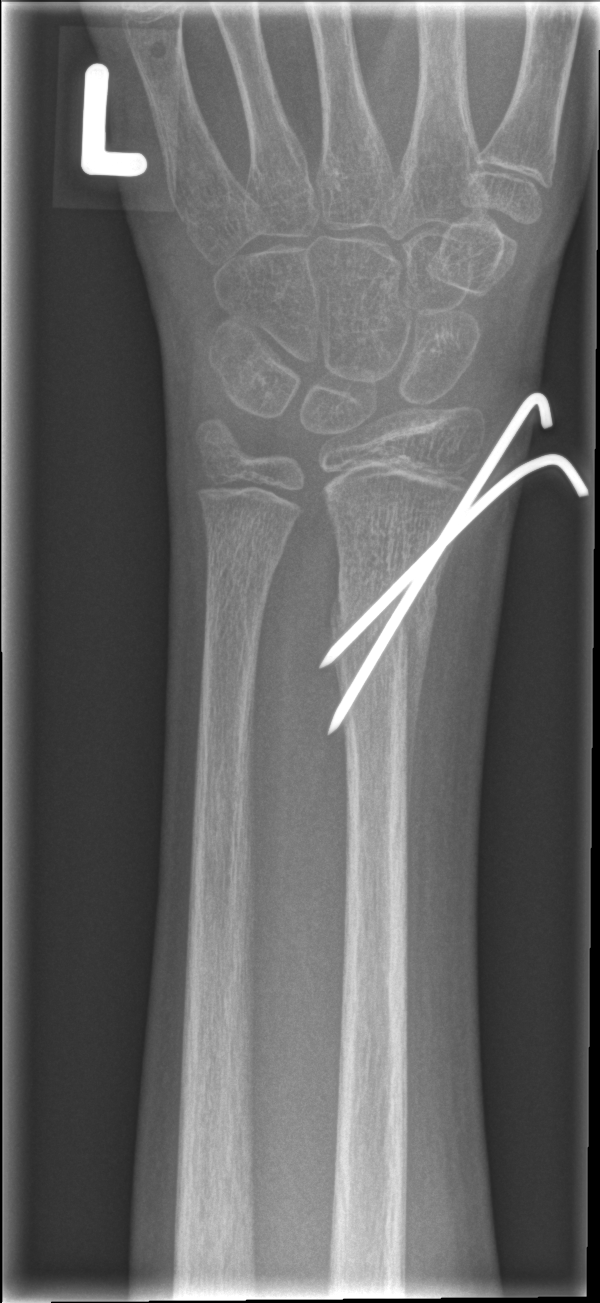 Left wrist X-ray, frontal view, 12.9-year-old male, acquired on Siemens.
Boxes as x1,y1,x2,y2 (top-left / bottom-right, pixel units). Reduced bone mineral density. Metal — (322, 401, 590, 739). Bone fracture: (326, 576, 436, 652); (201, 521, 287, 580). Periosteal thickening identified at (403, 571, 439, 857); (329, 591, 342, 636).